AP view; Rt wrist plain film; male, 5.3 yo; initial study; 448 x 718 px:

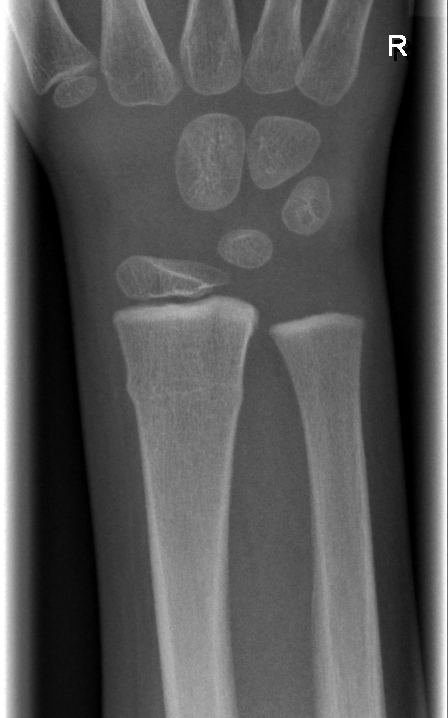 AO classification: 23r-M/2.1
Bone fracture: 1 @ <121,365>-<248,416>